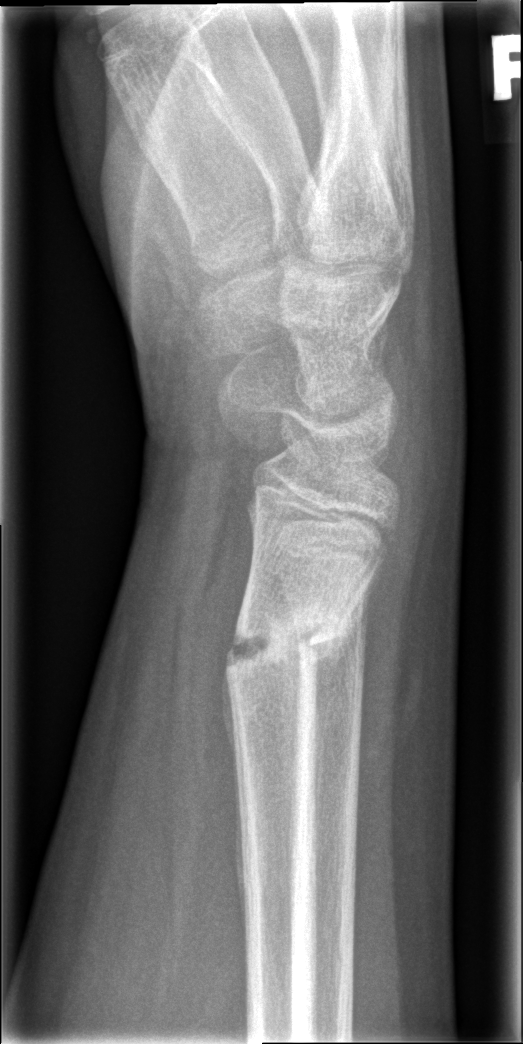
Lat; R wrist plain film; 12.1y M —
FINDINGS: AO code 23r-M/3.1; 23u-E/7. Fracture identified at bbox(221, 585, 354, 700). Periosteal reaction identified at bbox(310, 596, 361, 834); bbox(222, 652, 250, 946). Reduced bone mineral density.